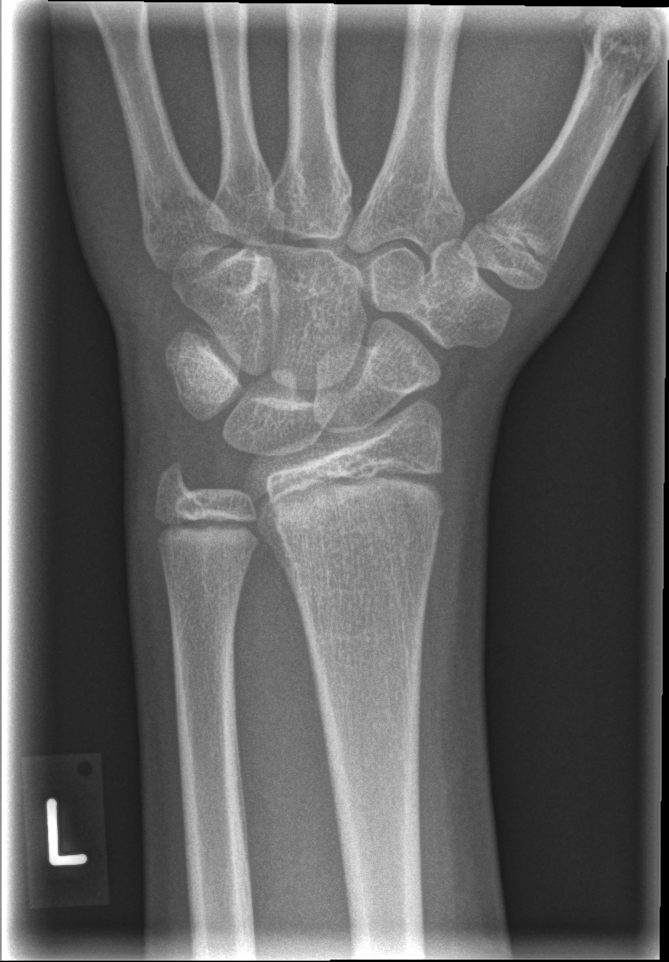 Left wrist XR, PA/AP projection, 12.3y F, 669 x 962 px.
* Fracture present, though not clearly seen in this view.
* AO code 23r-M/2.1.